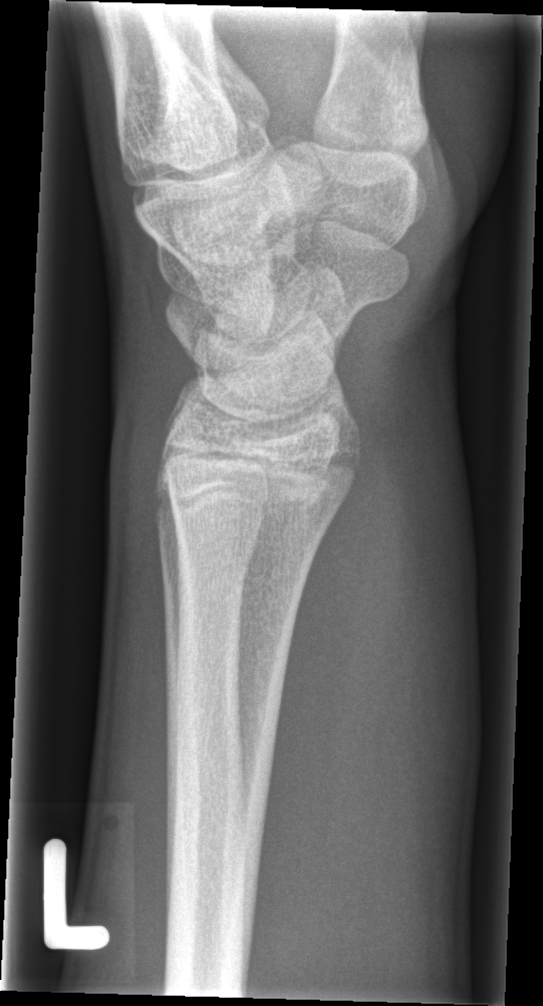 Lt pediatric wrist radiograph; lat view —
{"_coords": "pixel coordinates, top-left origin, xyxy", "fracture": "none labeled", "softtissue": "1 @ <258,388>-<479,951>"}